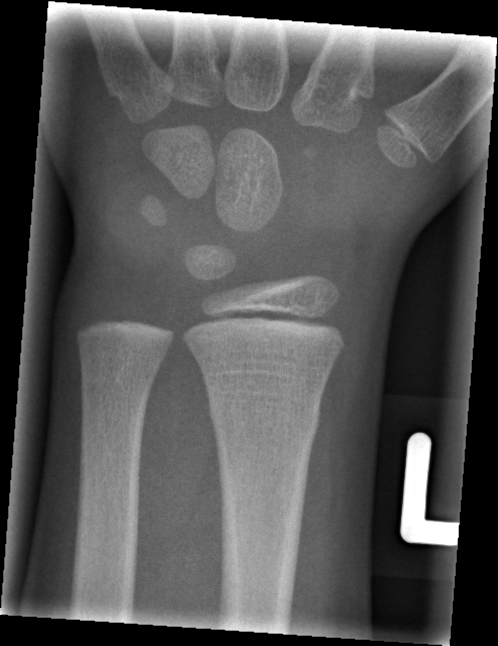
Frontal projection | left wrist X-ray | presentation radiograph | image size 498x646:
Fracture = 1 @ [205, 397, 325, 447]